Lt wrist XR, lat, age 10.1 y, girl:

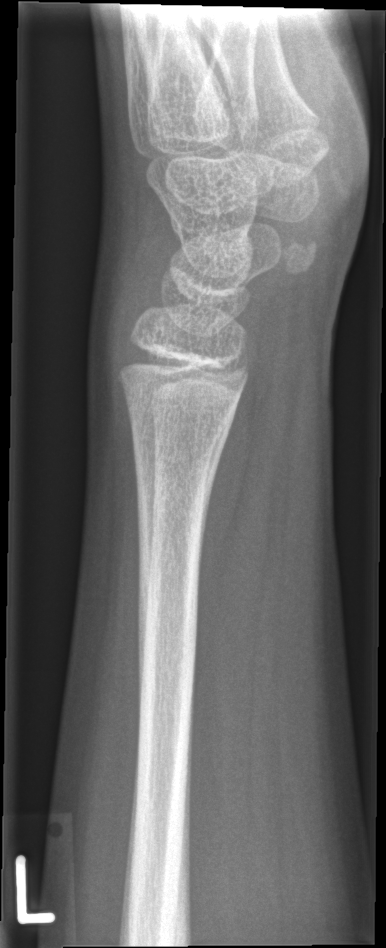 No fracture bounding box.